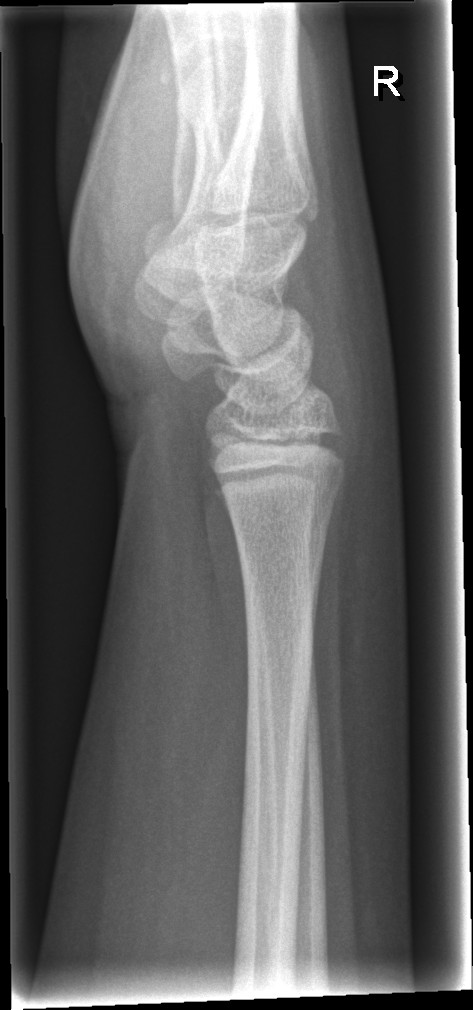 Lateral view | Rt wrist radiograph | 9.6y F —
* No Fx annotated.